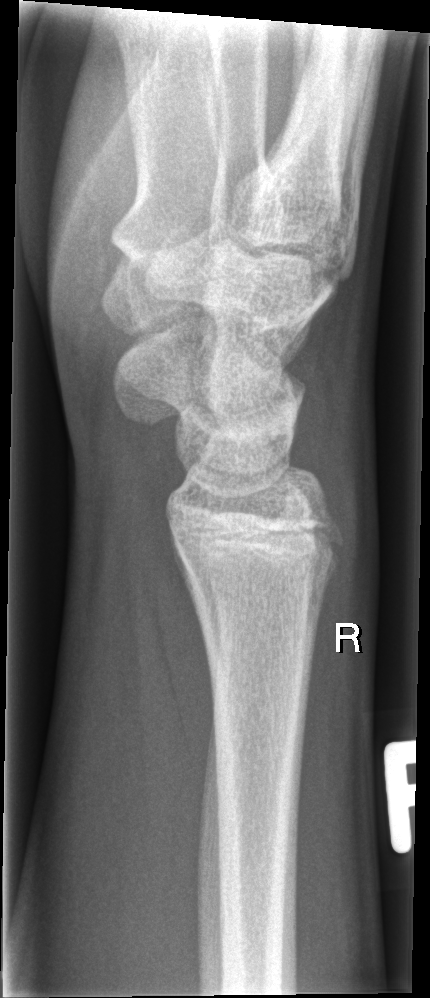
Right wrist radiograph, lateral
No fracture annotation.